Left plain radiograph of the wrist, frontal projection, imaged through cast —
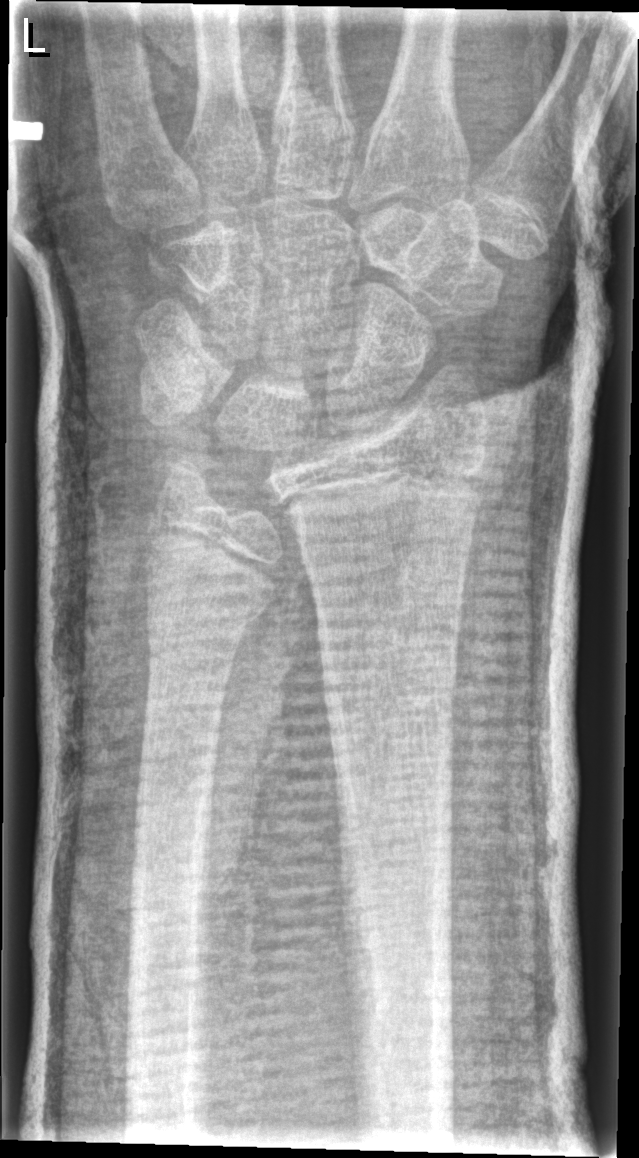

• Bone variant identified at [x1=150, y1=397, x2=332, y2=628].
• Two Fx at [x1=312, y1=599, x2=466, y2=701]; [x1=138, y1=581, x2=266, y2=658].